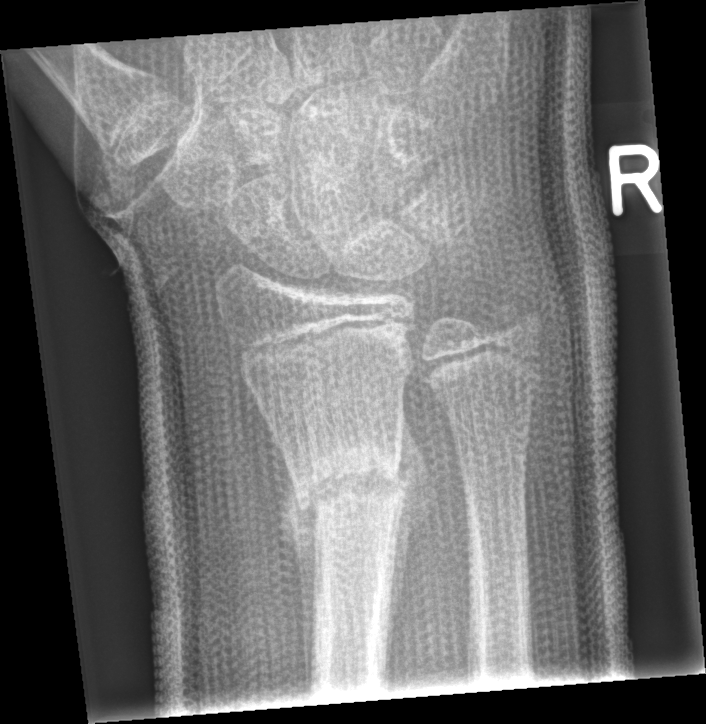
Posteroanterior · Rt pediatric wrist radiograph · in cast · Siemens · 706x724:
Findings: (pixel coordinates, top-left origin, xyxy) Periosteal thickening: 386,400,438,663; 271,427,320,696. Fx: 288,430,412,541 | 480,291,546,347. AO code 23r-M/3.1; 23u-E/7.